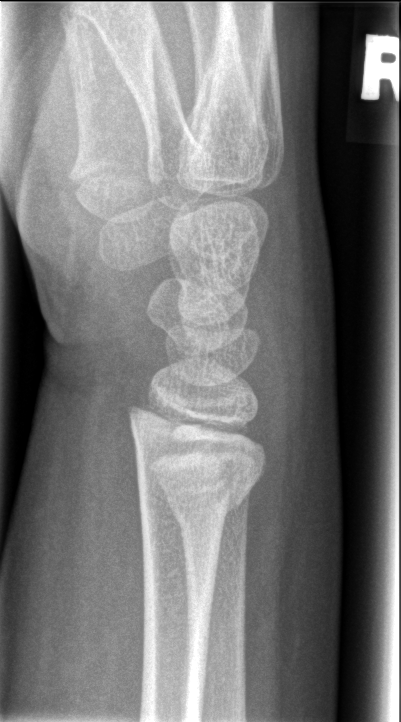

Lat; right wrist plain film; index exam.
Coordinates are [x1, y1, x2, y2] in image pixels.
Fracture classified AO/OTA 23r-M/3.1; 23u-M/2.1.
Bone fracture identified at [x1=132, y1=454, x2=261, y2=549].